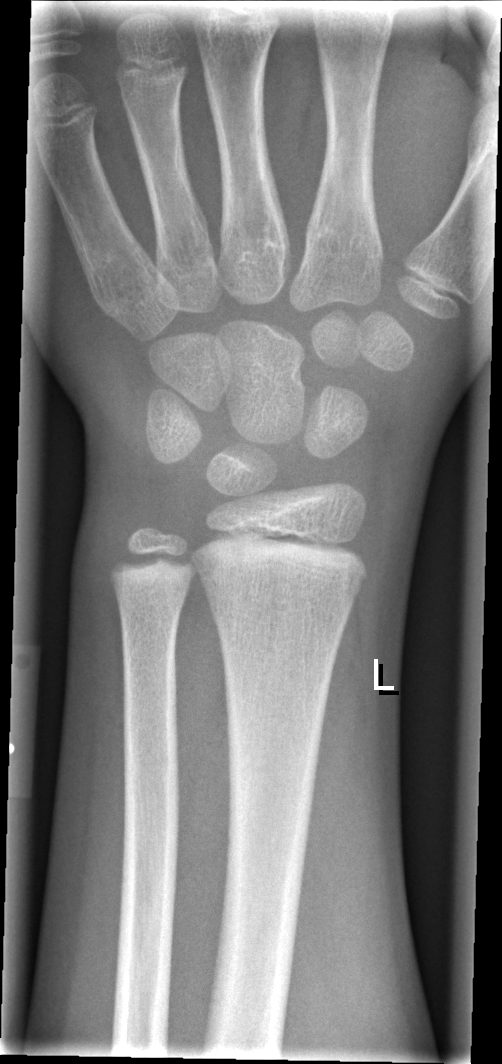 Lt wrist plain film · AP projection · pediatric patient (male, age 8.7) · diagnosis uncertain.
Fracture: none labeled.